Rt wrist plain film; AP; index exam — 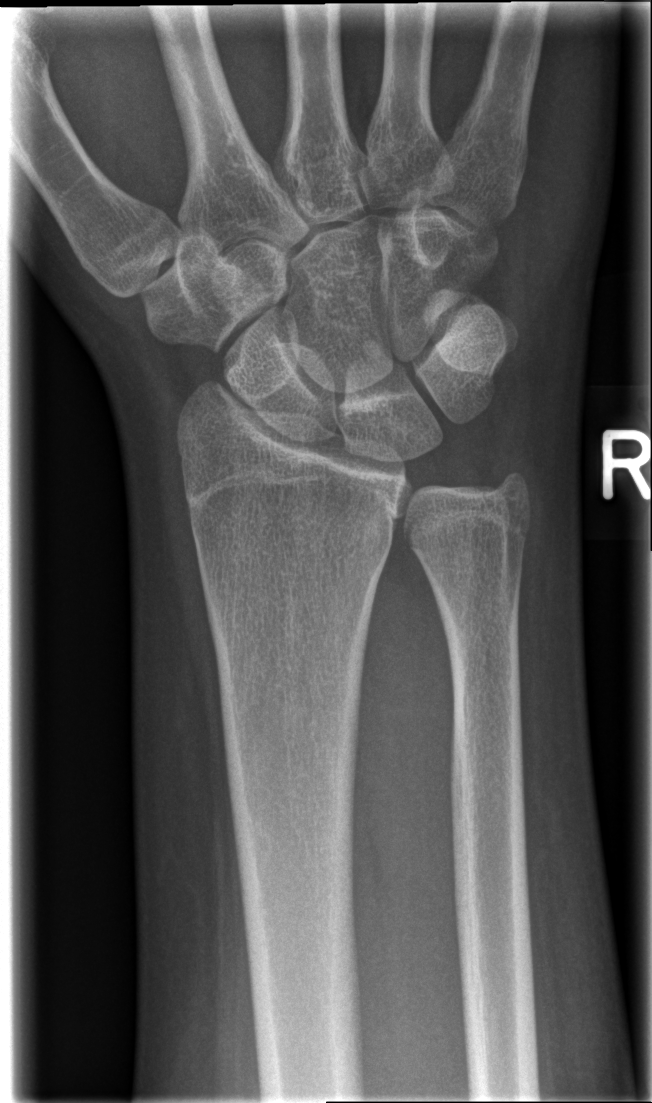

No fracture bounding box.